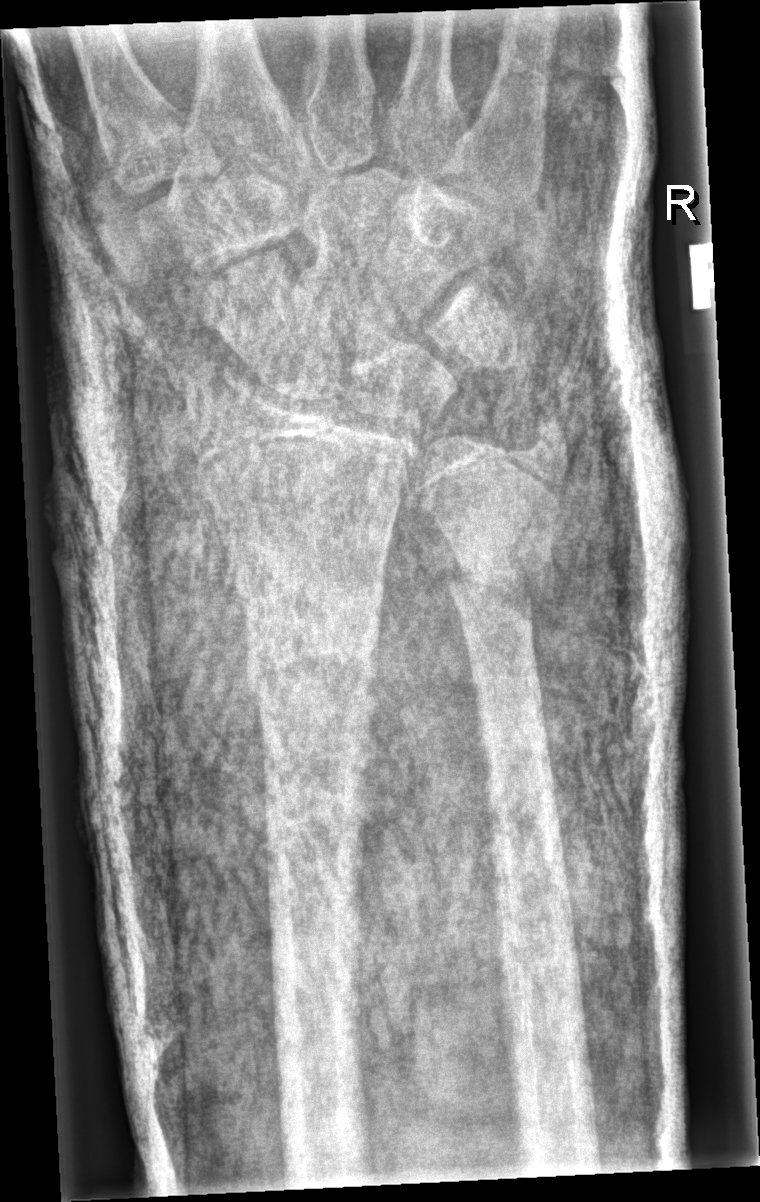
Right wrist plain film, posteroanterior view, cast in situ
(boxes as x1,y1,x2,y2 (top-left / bottom-right, pixel units))
Q: AO code?
A: AO/OTA classification: 23-M/3.1
Q: Is there a fracture?
A: Bone fracture: bbox(241, 631, 386, 719); bbox(445, 536, 559, 616)